Right wrist plain film, PA, male, 14.9 yo, 724 x 953 px:
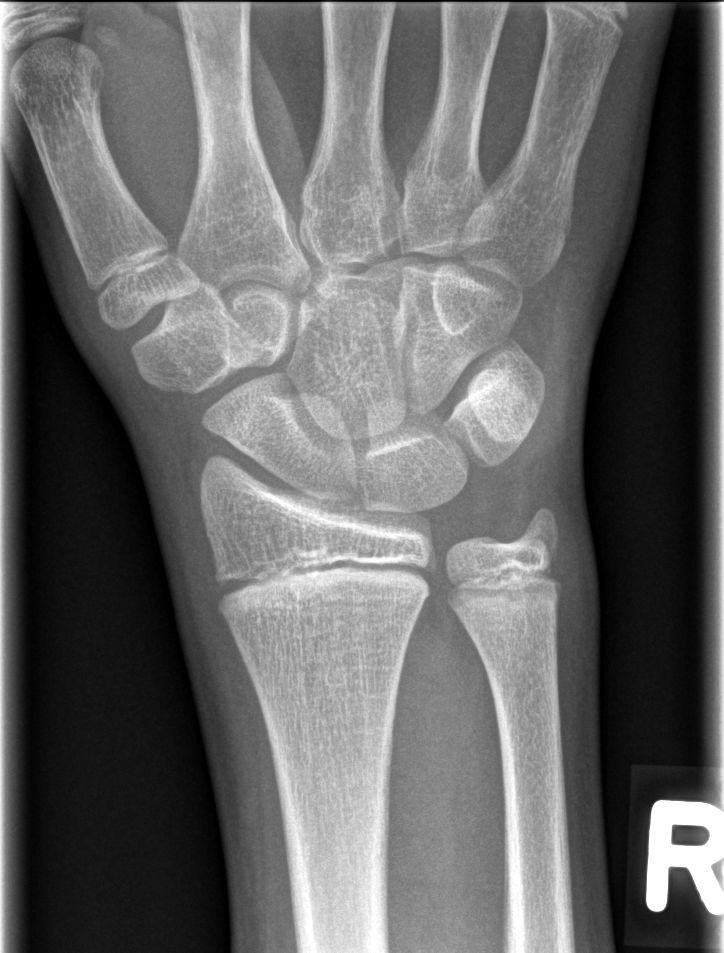
Fx = none labeled